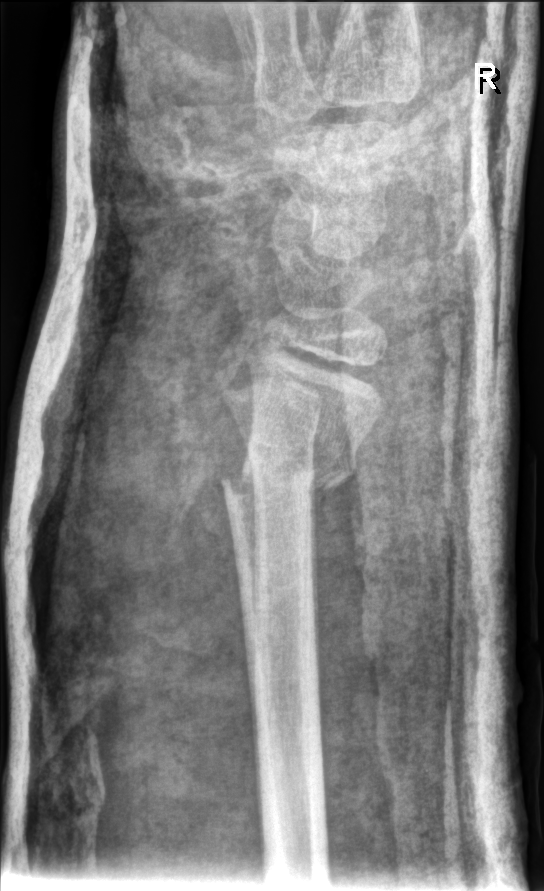
Lat projection, right wrist plain film, 544x891.
(coordinates are [x1, y1, x2, y2] in image pixels)
AO/OTA = 23r-M/3.1
Fx = 1 @ (left=220, top=435, right=359, bottom=507)